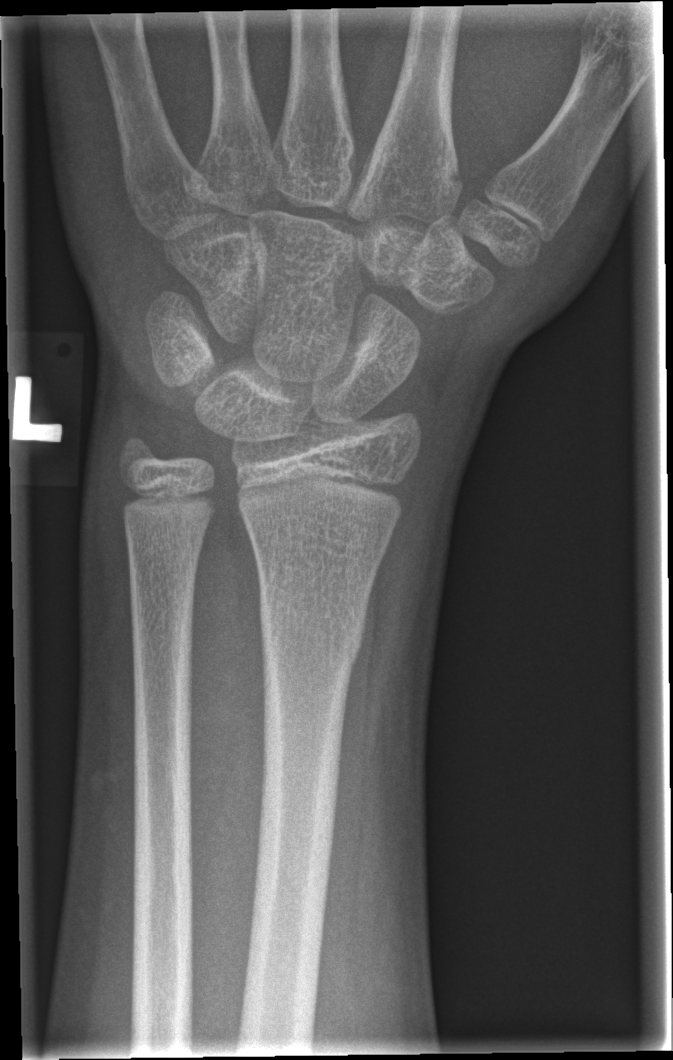
PA/AP view; L pediatric wrist radiograph; Siemens; 673 by 1060 pixels
Fx identified at 253,582,369,674.